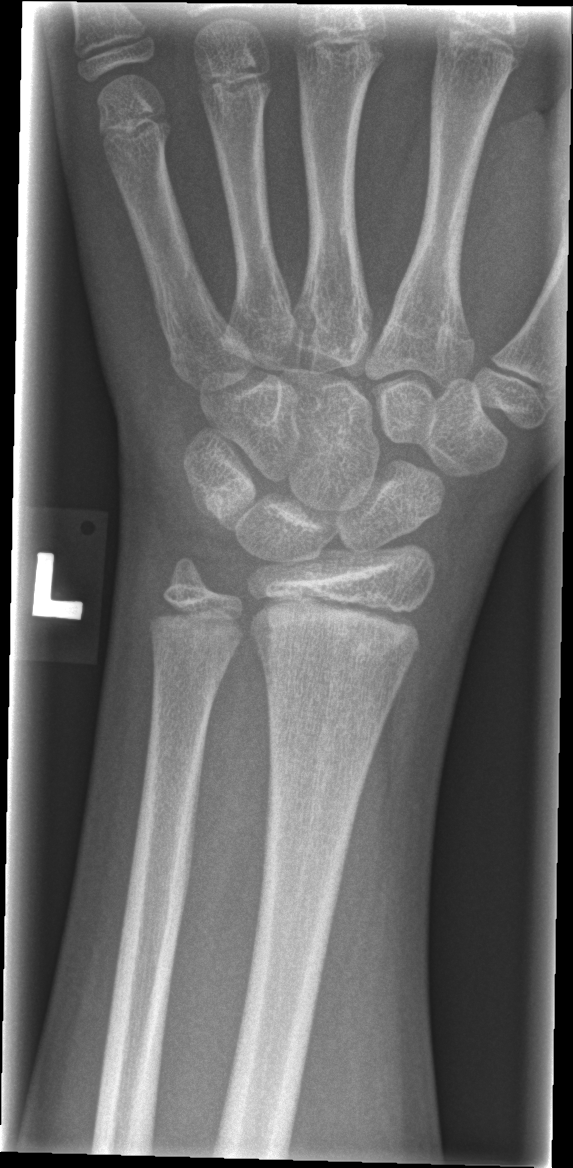 Left pediatric wrist radiograph, PA projection, 9.5y F, index exam —
Fracture: none labeled